Right wrist XR, lat view: 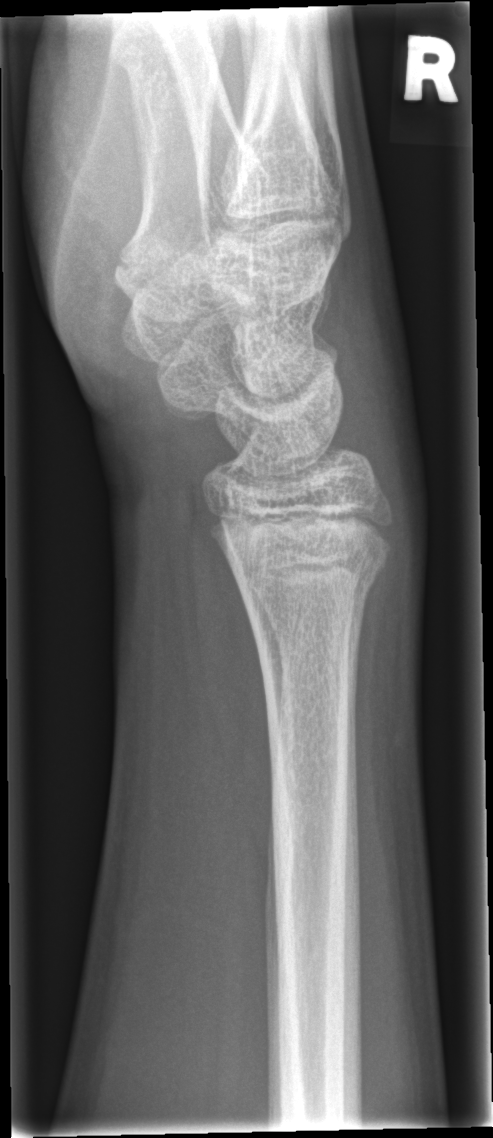 AO/OTA: 23r-M/2.1
bone fracture: 1 @ [225, 526, 395, 613]